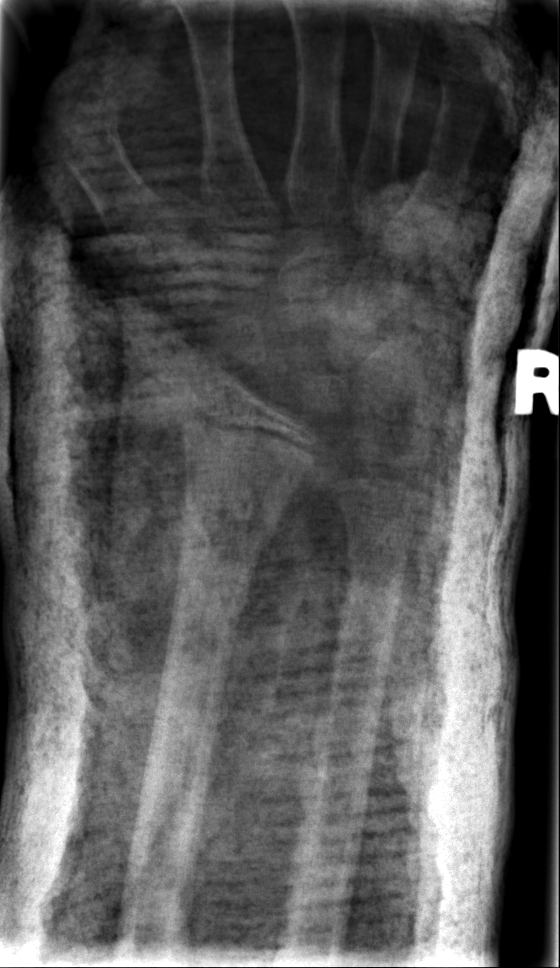
Rt wrist XR, posteroanterior projection, girl, 6.5 yo, follow-up study, imaged through cast, Siemens:
Fracture: present but not clearly seen in this view.